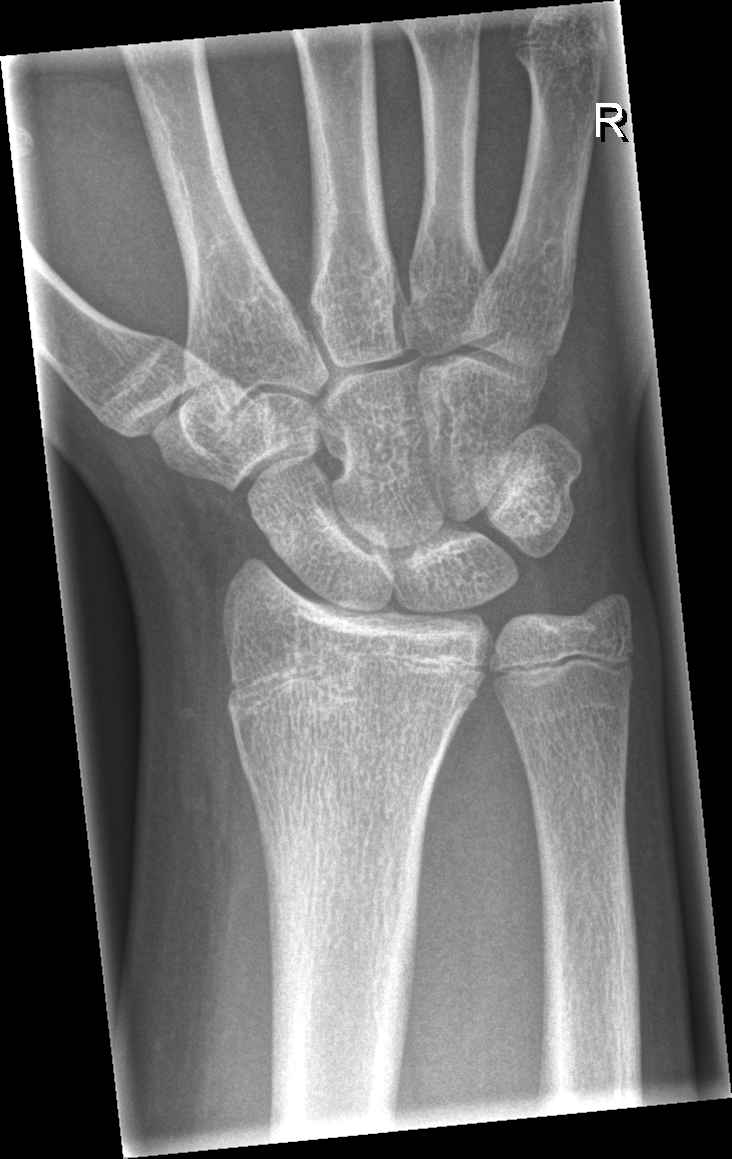
Right wrist X-ray, PA/AP projection, presentation radiograph
• Fracture: none labeled.